Left wrist plain film | lateral projection | in cast:

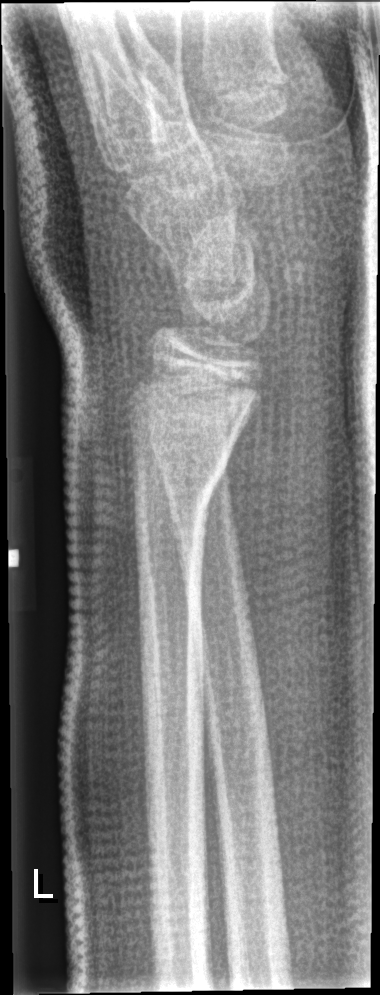

Q: AO code?
A: AO/OTA classification: 23r-M/2.1
Q: Is there a fracture?
A: Bone fracture identified at bbox(129, 441, 235, 522)